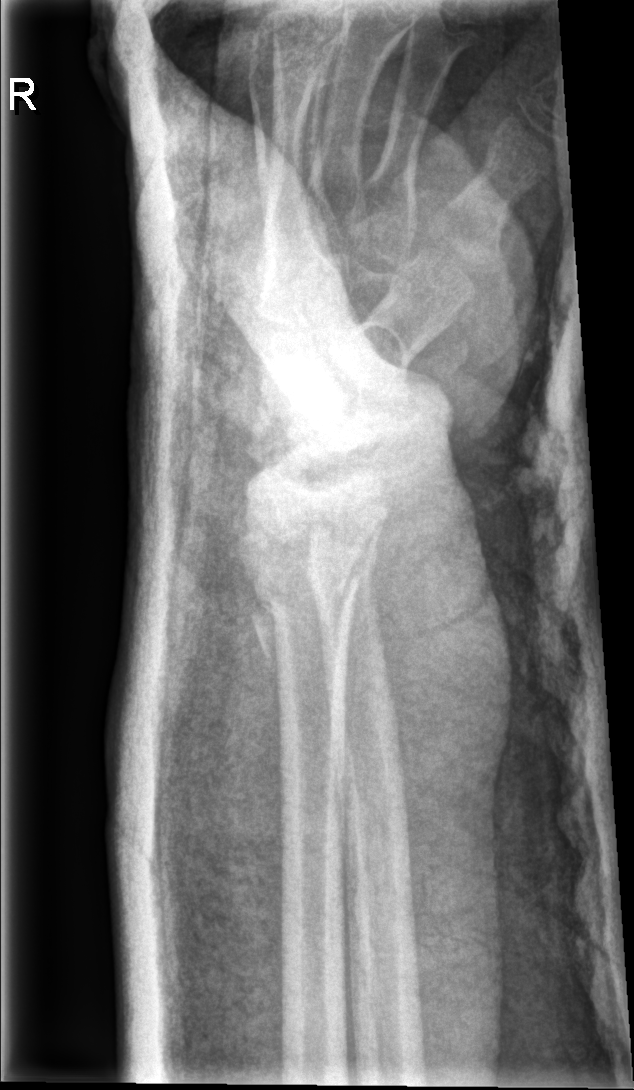 Lateral, right wrist radiograph, boy, 10.8 yo, subsequent exam, 91.3 mm image width:
(pixel coordinates, top-left origin, xyxy)
Q: AO code?
A: AO code 23r-M/3.1; 23u-M/2.1; 23u-E/7
Q: Fracture present?
A: One bone fracture at (242, 558, 365, 654)